Lat, L pediatric wrist radiograph, in cast — 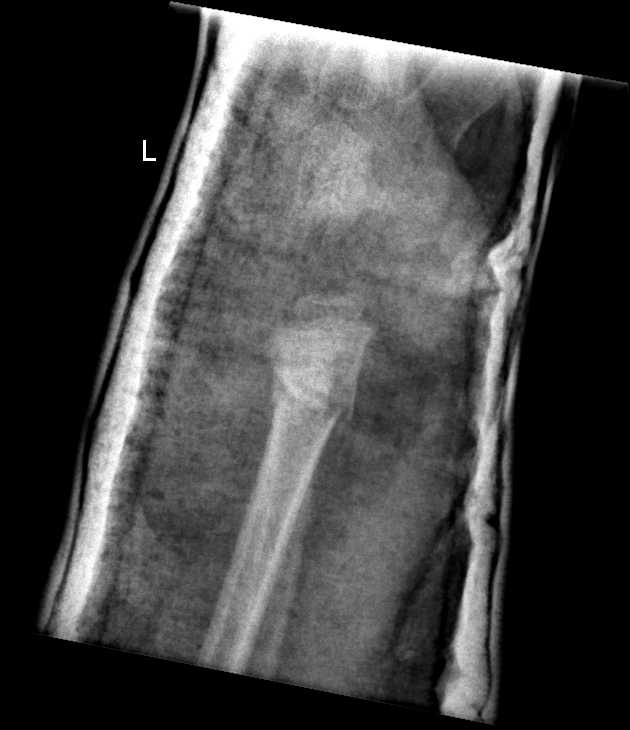

FINDINGS — (boxes as x1,y1,x2,y2 (top-left / bottom-right, pixel units)) Bone fracture: <260,368>-<362,434>.